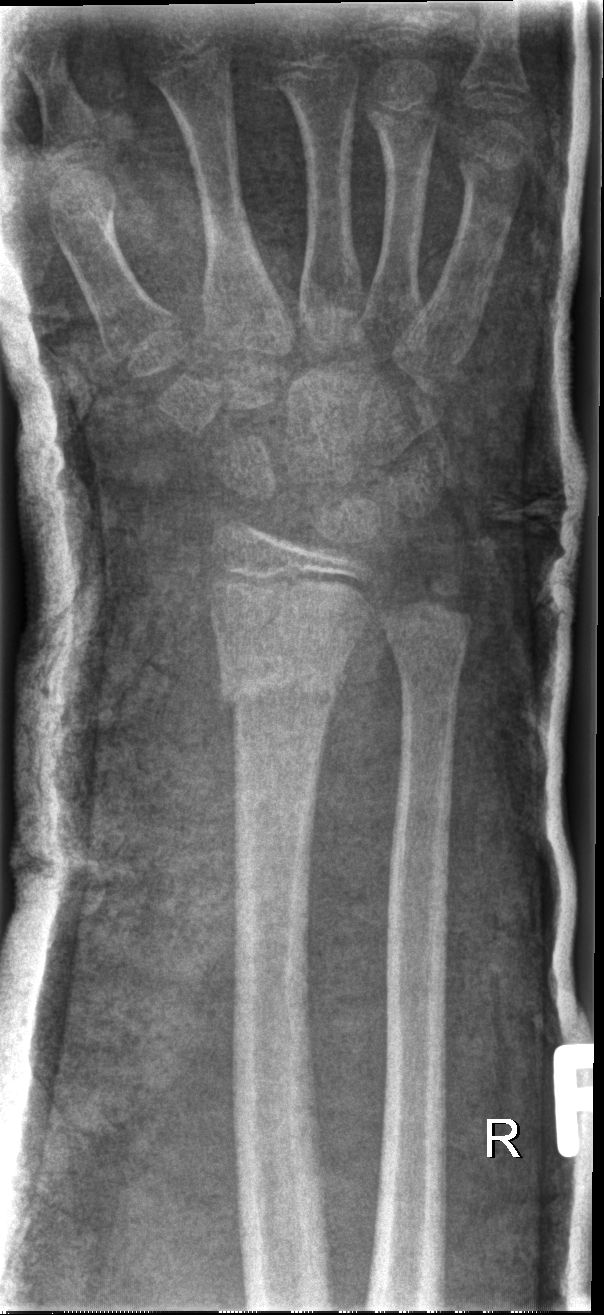
Posteroanterior, right wrist radiograph, 9.4-year-old boy, follow-up
Fx identified at 215 647 351 717. AO/OTA classification: 23r-M/3.1; 23u-M/2.1.